R pediatric wrist radiograph, PA projection, 8.2-year-old girl, in cast, 656x921: 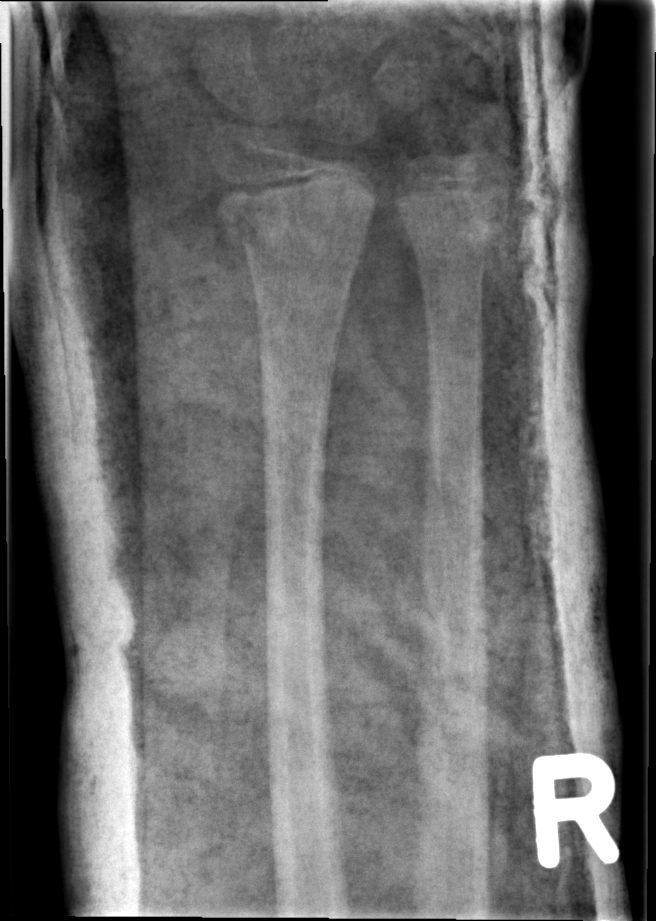

(coordinates are [x1, y1, x2, y2] in image pixels)
Fx: 1 @ 215 187 375 261